Lat view, left wrist XR, female, 9.1 yo, initial study.

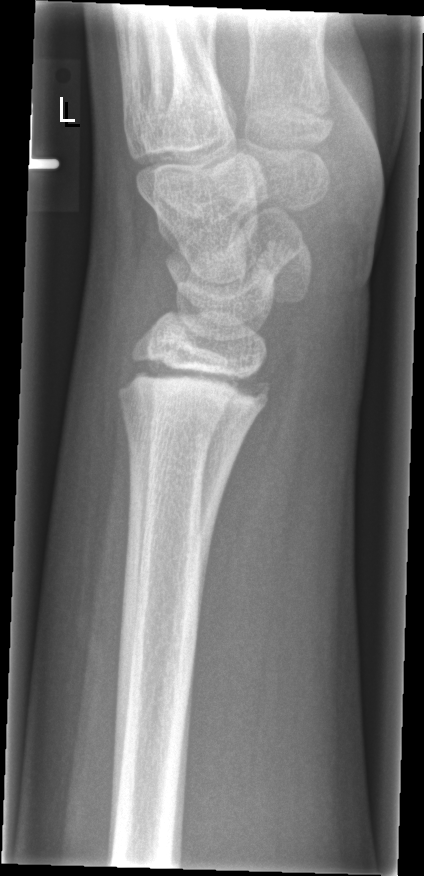

FINDINGS: No fracture bounding box.